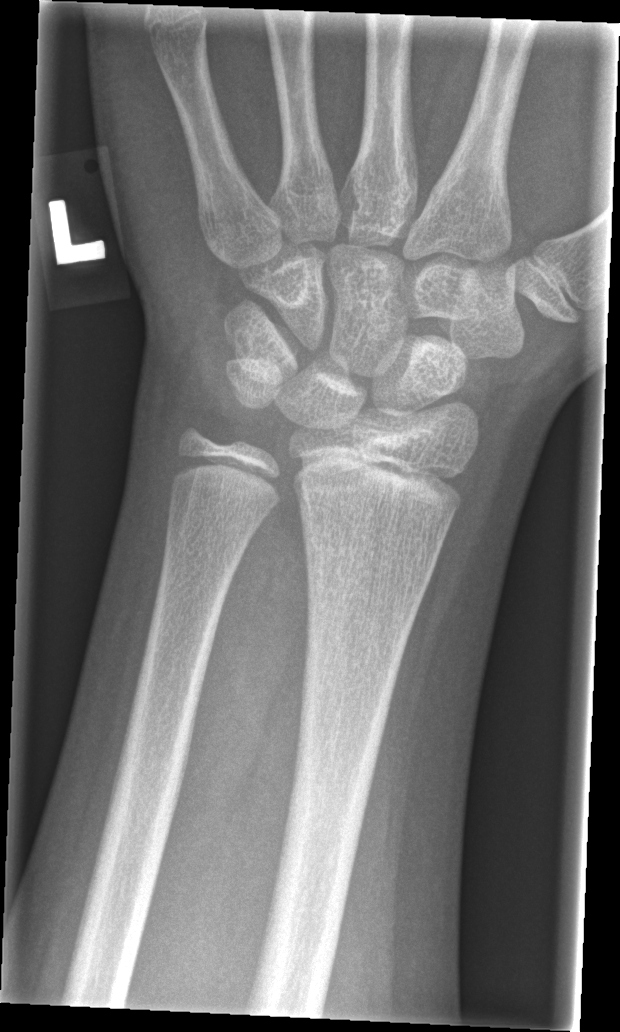
AP view | Lt wrist XR | 10.4y F.
• No Fx annotated.